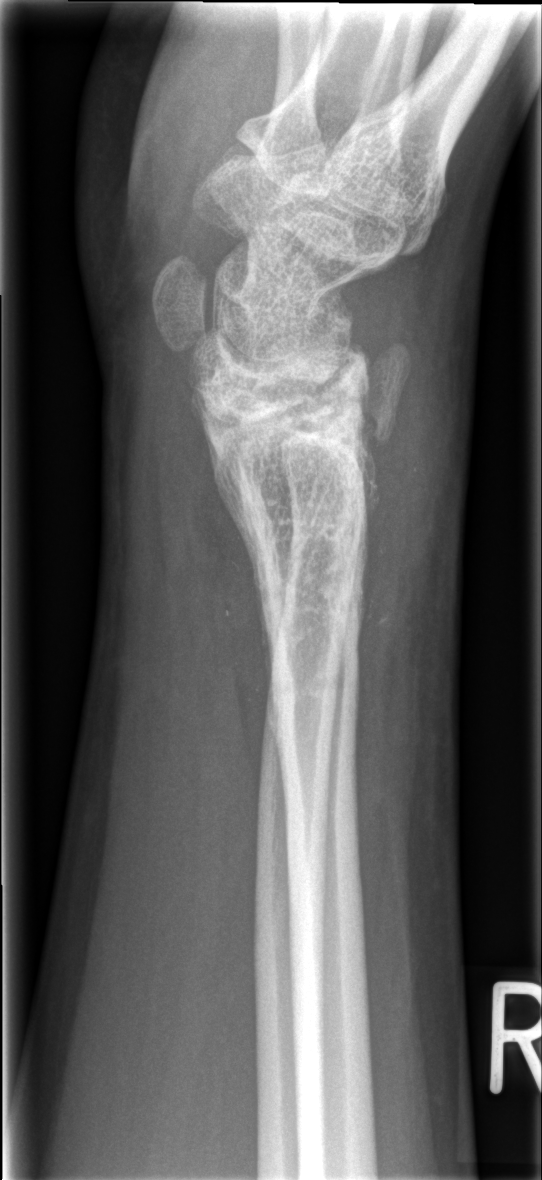
Lat projection; R wrist XR
Bounding boxes in image-pixel xyxy.
Fx: none.
Bone anomaly — <189,331>-<414,730>.